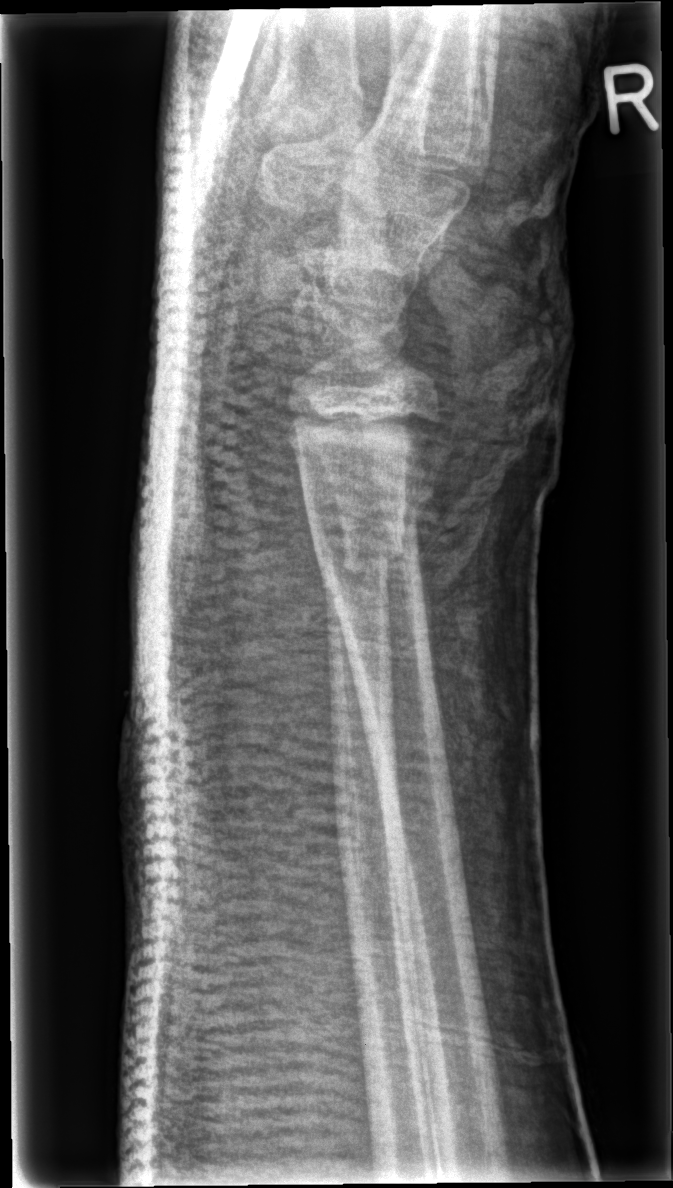 Rt wrist XR; lat projection; follow-up study; image size 673x1188
# coordinates are [x1, y1, x2, y2] in image pixels
fracture: 1 @ (298, 489, 426, 595)
ao: 23-M/3.1